Lat, left wrist plain film, 483 x 1118 px
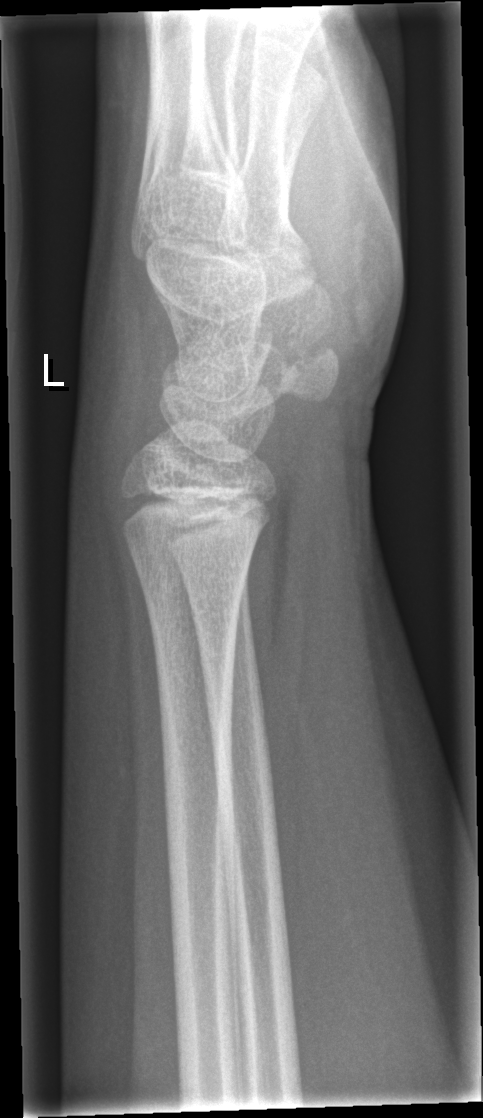
Fracture: none labeled.